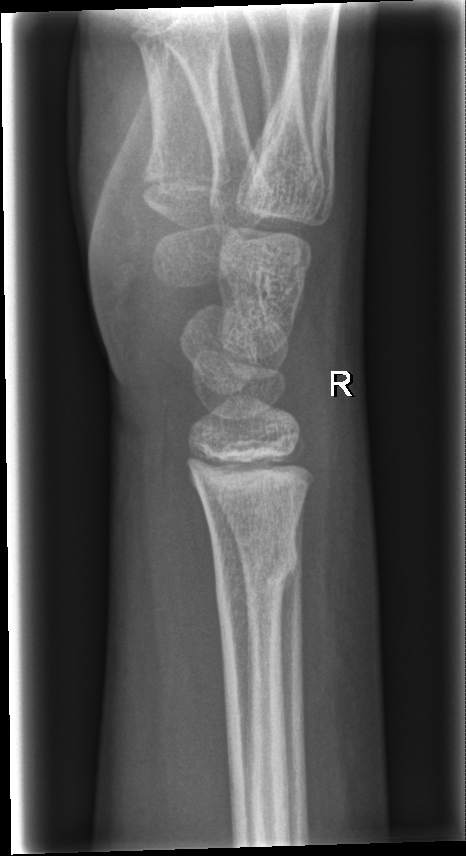 Lateral projection; R wrist X-ray; 9.7-year-old male; initial study; 466x856.
AO classification = 23r-M/2.1
Fracture = 1 @ <207,530>-<303,604>